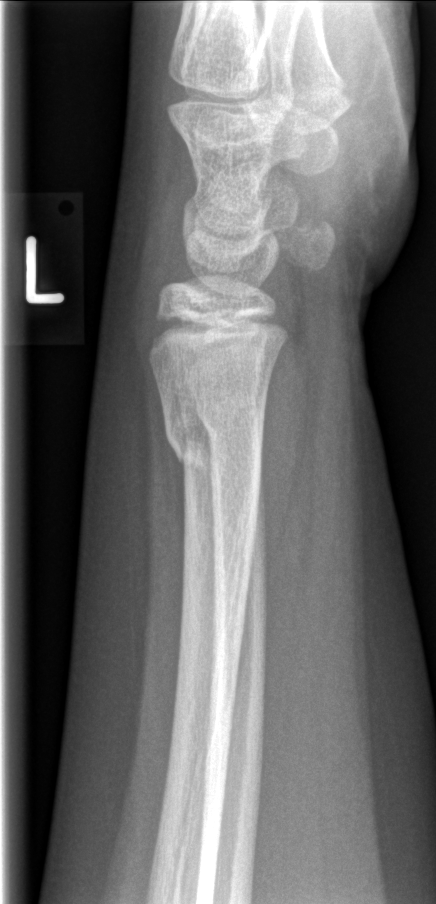

L wrist plain film, lat, 9.7y F, initial study, image 62.8 mm wide
AO classification: 23-M/2.1
positive pronator fat-pad sign: bbox(257, 320, 316, 587)
Fx: bbox(162, 411, 266, 482); bbox(192, 393, 265, 446)